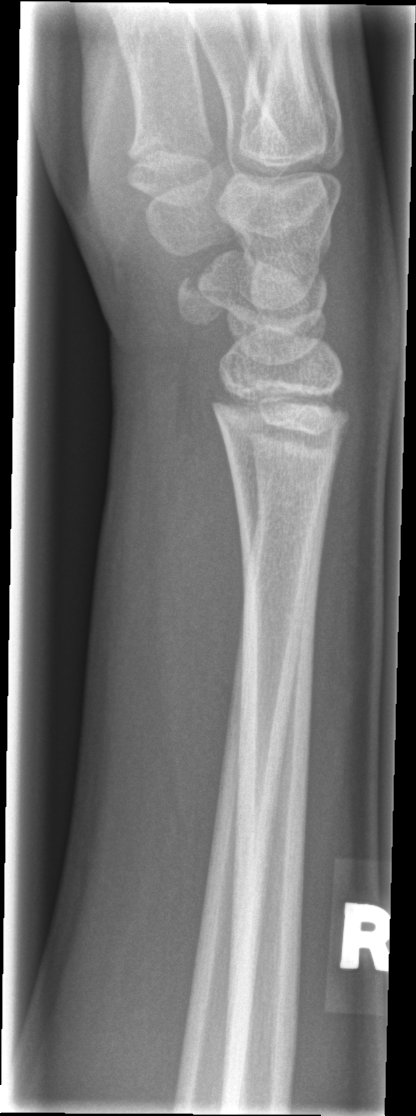 R pediatric wrist radiograph, lat, boy, 12.3 yo, presentation radiograph, findings marked uncertain by the reading radiologist, detector: Siemens, 416x1116:
* One pronator quadratus fat-pad sign at <168,374>-<253,795>.
* Fx identified at <211,376>-<356,431>.